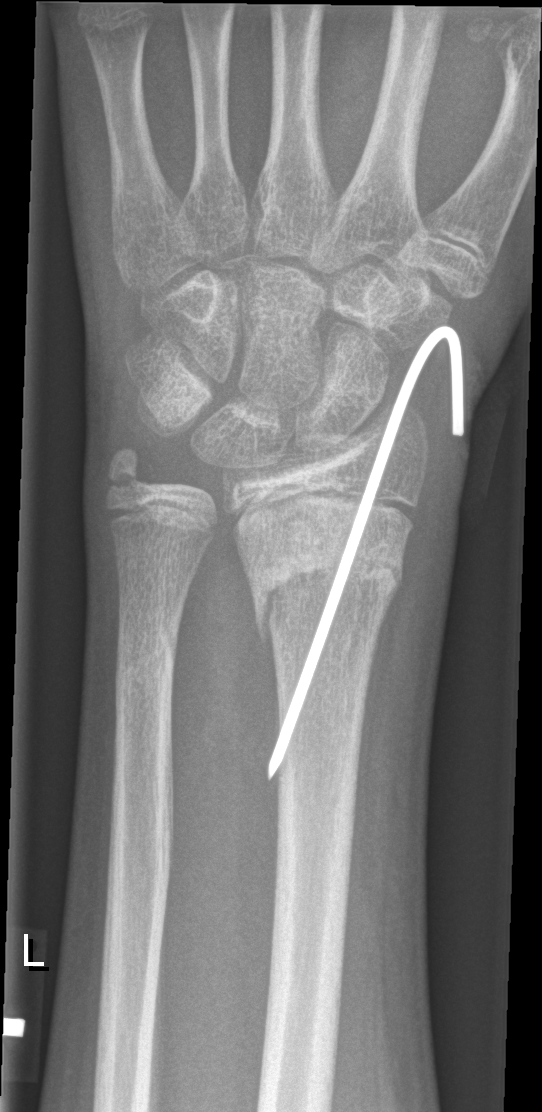 Lt wrist XR; PA/AP view; 13.1y F; 542 x 1112 px
- Metallic hardware identified at [265, 324, 466, 785].
- Fracture: [241, 519, 408, 654] [112, 633, 181, 710] [103, 442, 148, 510].
- Osteopenia.